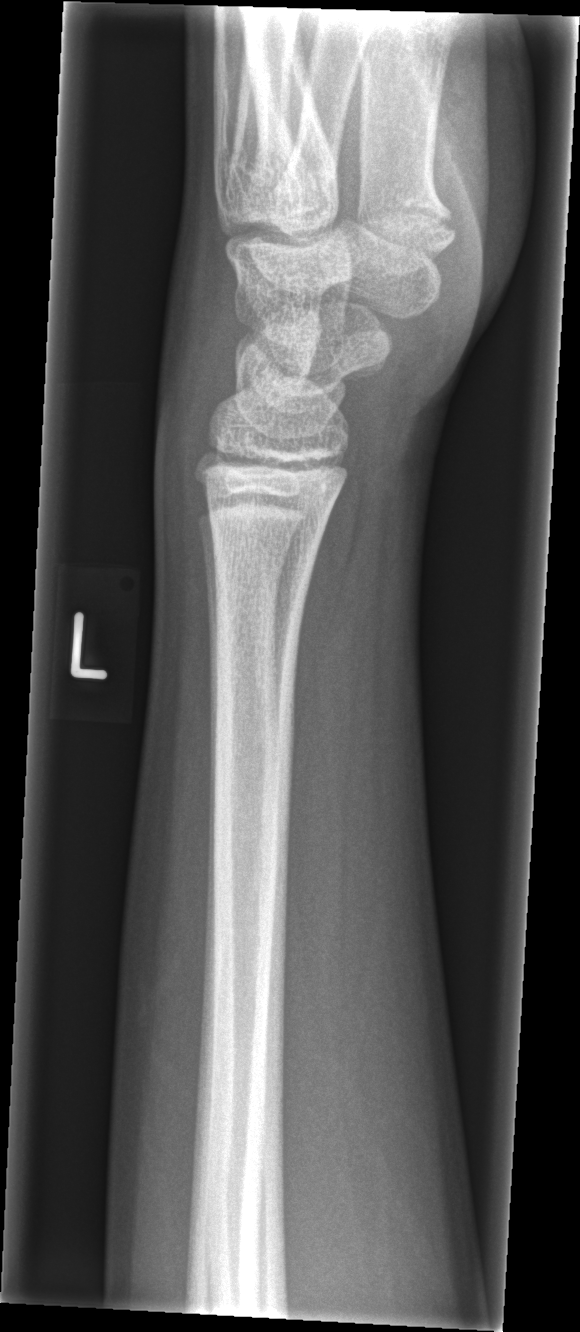
Lateral projection, L wrist radiograph
Fx = none labeled
Soft tissue abnormality = (148, 315, 217, 597)